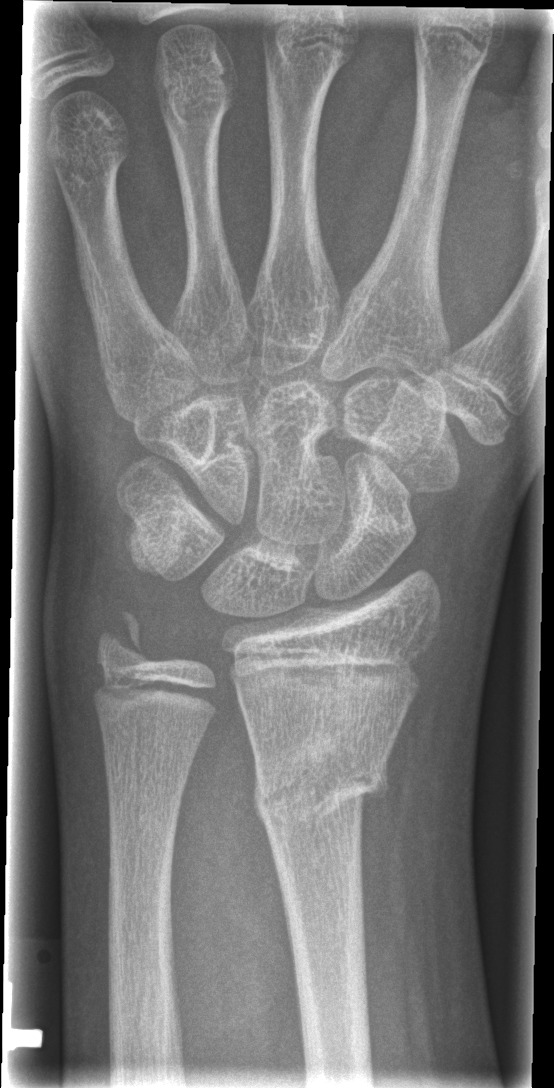 Frontal projection · left wrist XR · pediatric patient (male, age 9.6) · 79.8 mm image width · 554 x 1088 px:
Fx: 2 @ (left=247, top=730, right=398, bottom=832); (left=88, top=603, right=157, bottom=679)
AO code: 23r-M/3.1; 23u-E/7